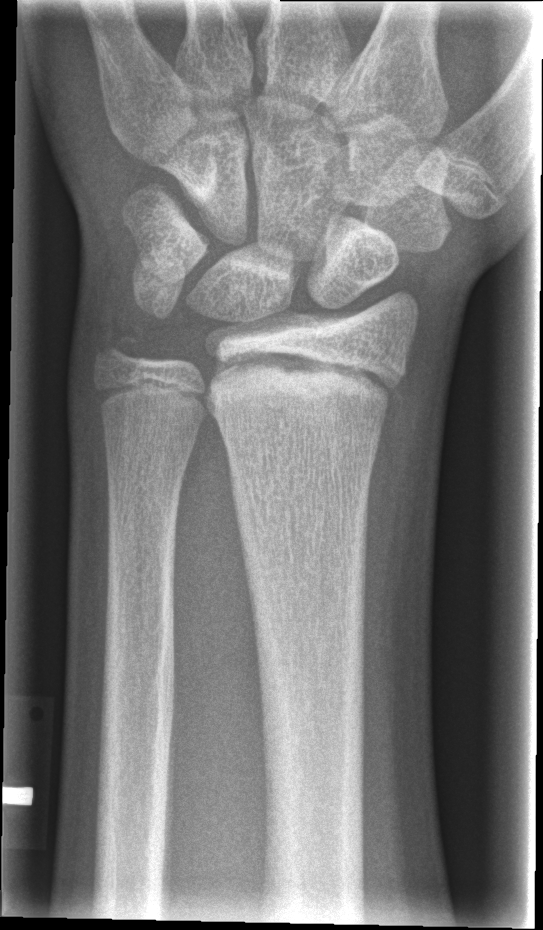
Left wrist X-ray | AP | pediatric patient (female, age 13.3)
• Fracture classified AO/OTA 23r-E/2.1; 23u-E/7.
• Fx identified at 202 344 404 421
  89 323 146 378.